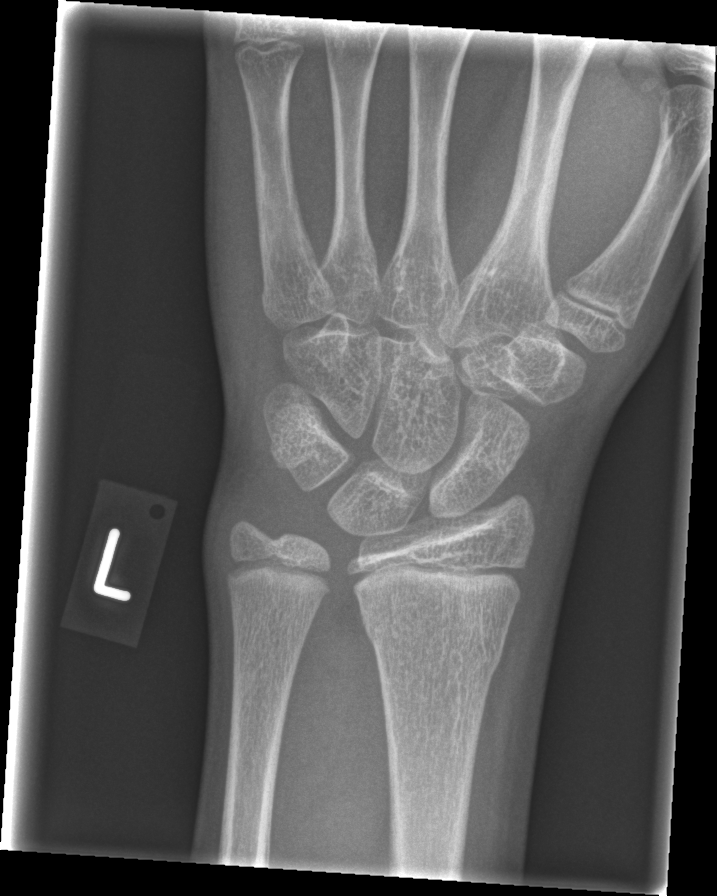 PA view | left wrist XR | 717 x 896 px —
FINDINGS — (pixel coordinates, top-left origin, xyxy) Fracture classified AO/OTA 23r-M/2.1. Fx identified at [x1=358, y1=597, x2=509, y2=679].